R wrist XR | posteroanterior view | 15.1-year-old male | cast in situ | acquired on Siemens. 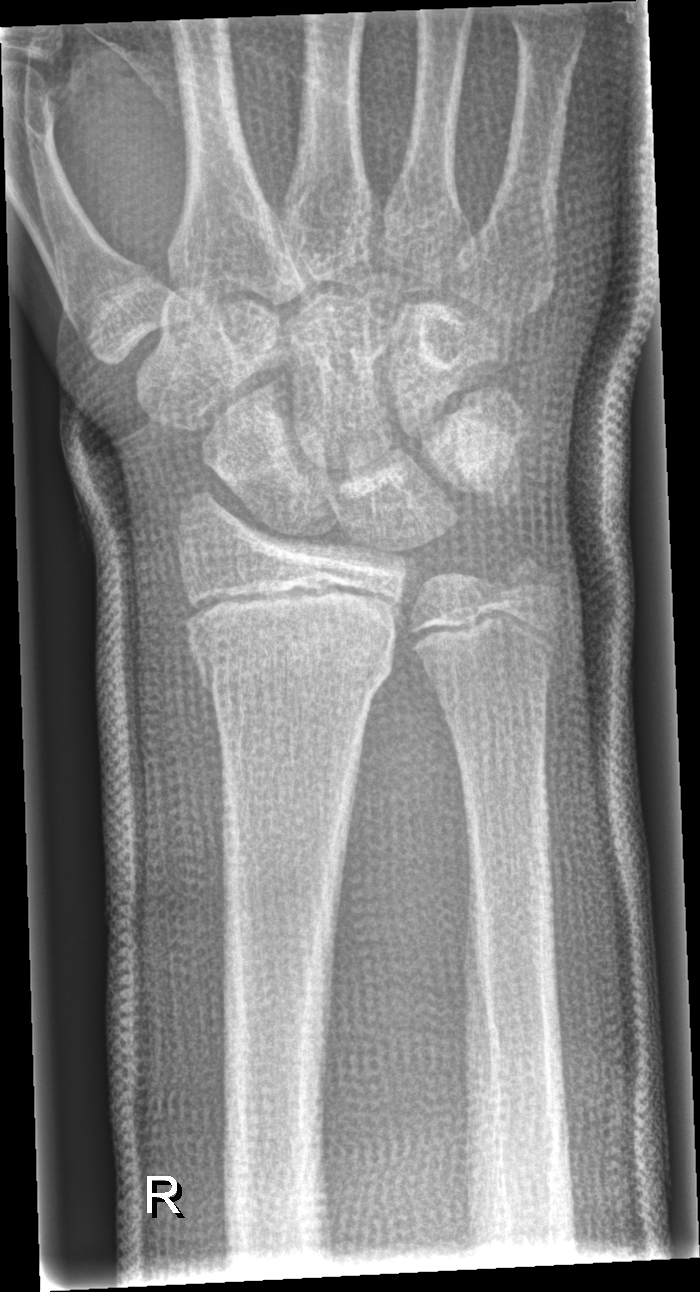

(boxes as x1,y1,x2,y2 (top-left / bottom-right, pixel units))
Bone fracture = 2 @ (188, 617, 403, 697), (494, 545, 565, 603)